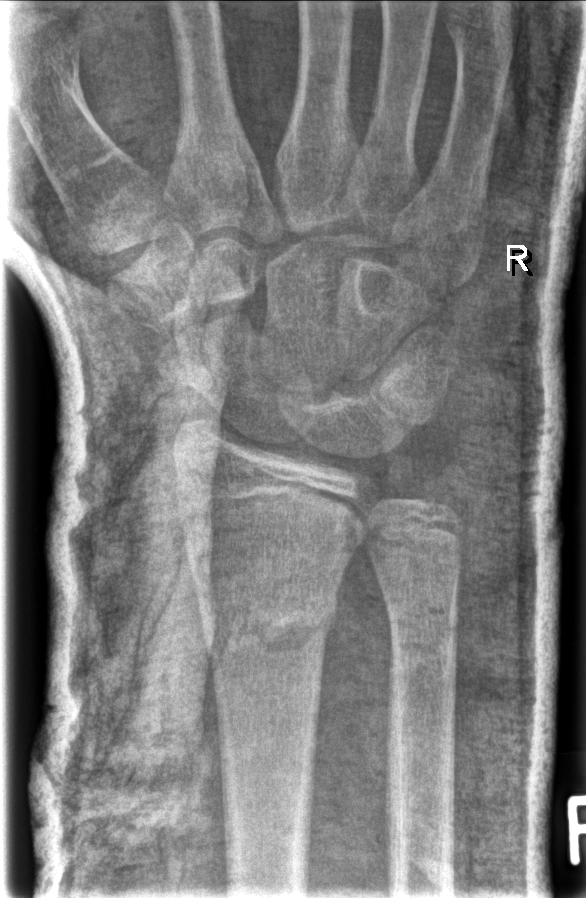

Rt pediatric wrist radiograph; posteroanterior; 12-year-old male —
{"_coords": "pixel coordinates, top-left origin, xyxy", "fracture": "2 @ (194, 576, 343, 670), (418, 458, 485, 536)"}